Right wrist plain radiograph of the wrist | AP | pediatric patient (male, age 11.3).
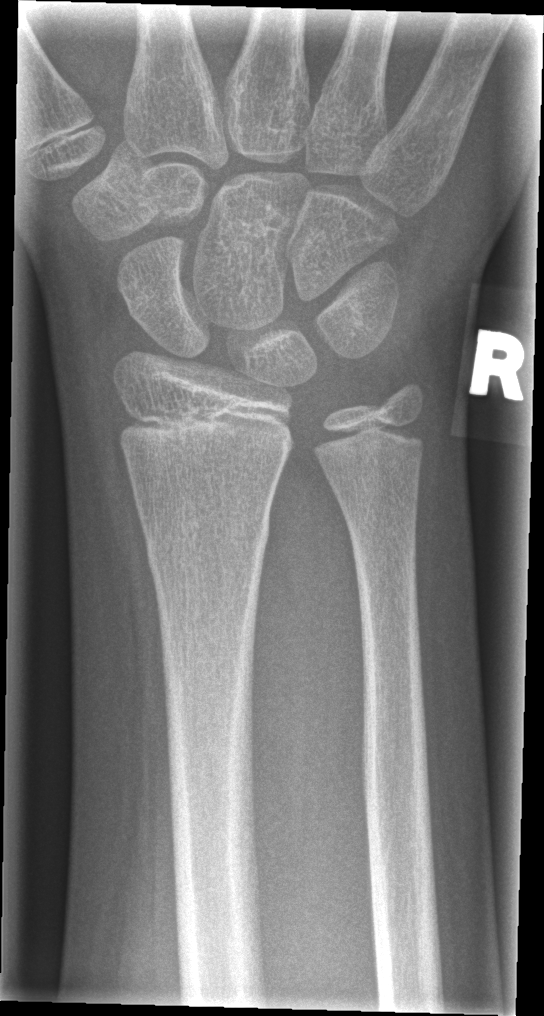 fracture = 1 @ [134, 498, 276, 568]